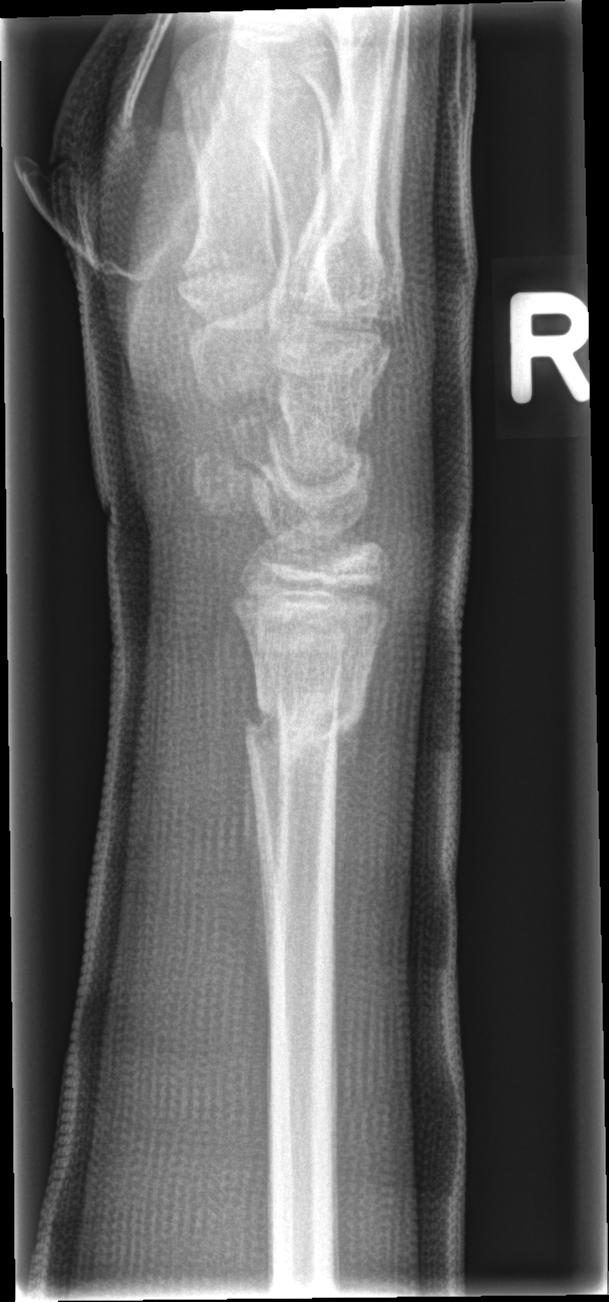
Right plain radiograph of the wrist; lat; pediatric patient (male, age 12.6); cast present; detector: Siemens; 609 by 1302 pixels:
Pixel coordinates, top-left origin, xyxy. Bone fracture: (left=253, top=685, right=367, bottom=753).